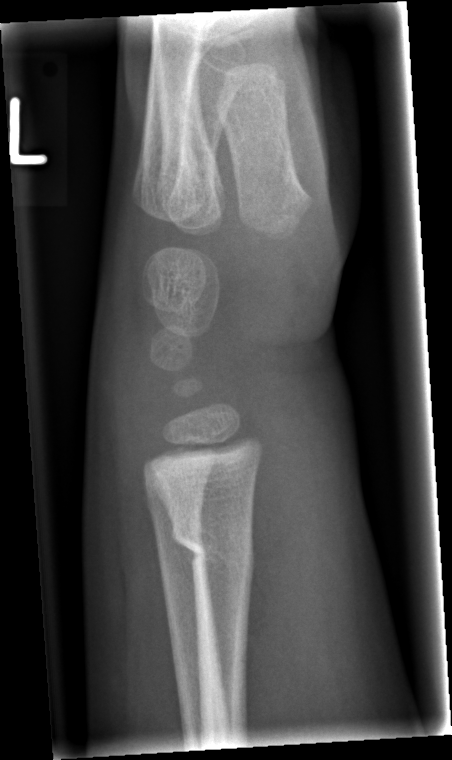

Lateral projection · Lt wrist plain film · initial study · 452 x 760 px.
(boxes as x1,y1,x2,y2 (top-left / bottom-right, pixel units))
AO/OTA: 23r-M/2.1
Fracture: 1 @ [168, 518, 257, 585]